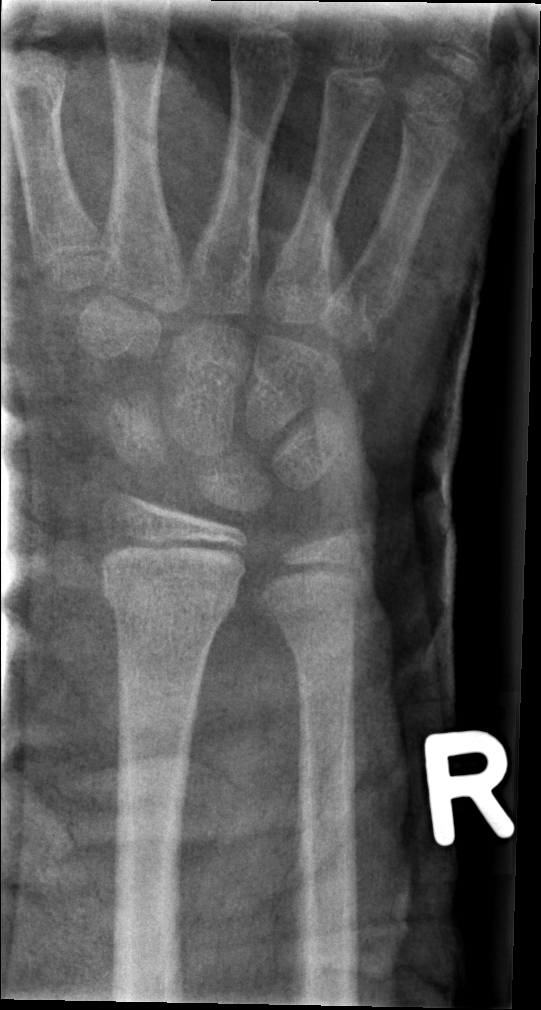 Frontal view · right wrist X-ray · 541 x 1010 px
{
  "fracture": "2 @ [x1=98, y1=571, x2=241, y2=623]; [x1=279, y1=610, x2=361, y2=680]"
}